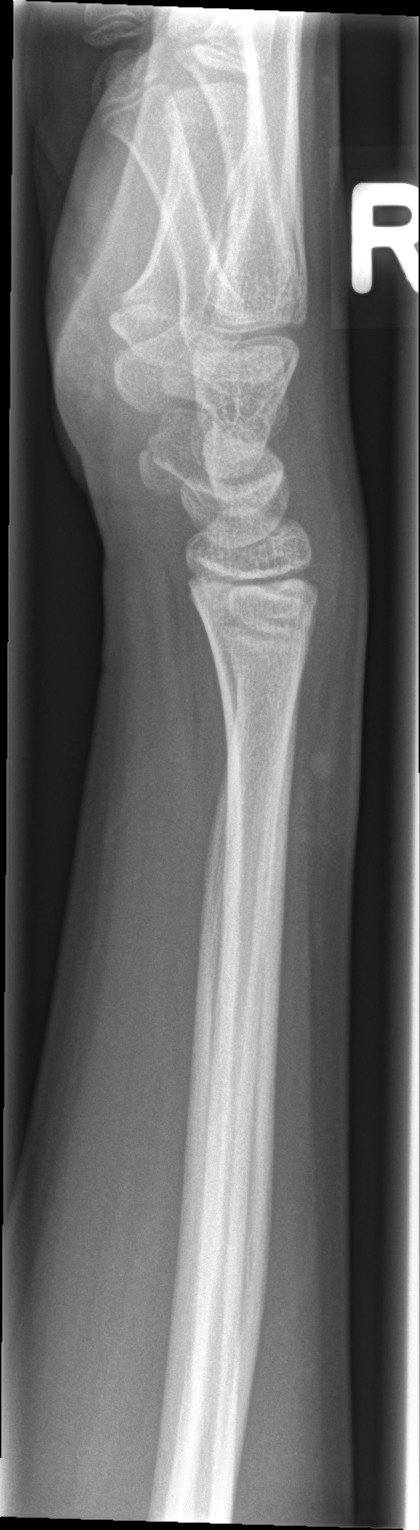

R plain radiograph of the wrist · lat view · acquired on Siemens · 420x1530
FINDINGS: Fx: none.